Frontal · left wrist radiograph · pediatric patient (female, age 10.2) · initial study · image size 665x1092

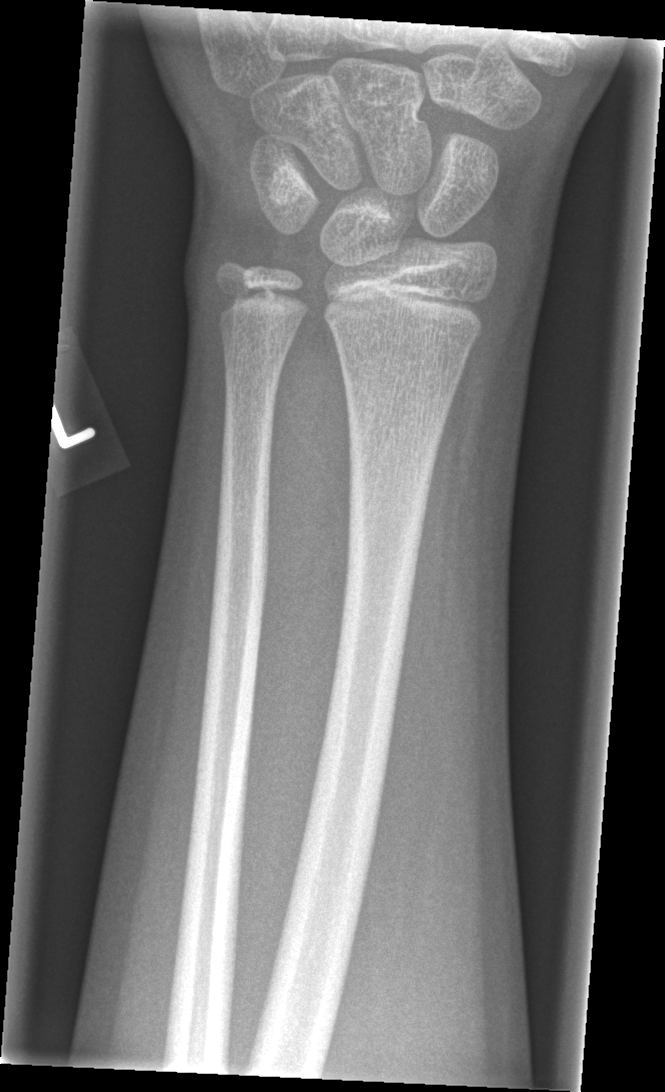

fracture: none labeled